Left wrist pediatric wrist radiograph, lat, 10.4-year-old male.
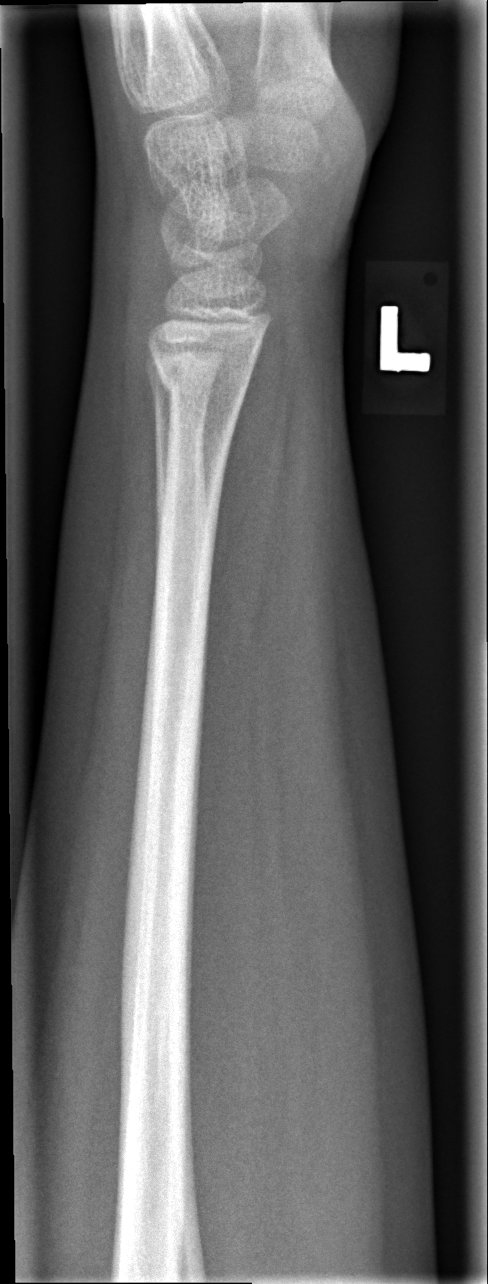

(boxes as x1,y1,x2,y2 (top-left / bottom-right, pixel units))
AO/OTA: 23r-M/2.1
Fx: [x1=152, y1=350, x2=254, y2=420]